Lat · L wrist plain film —
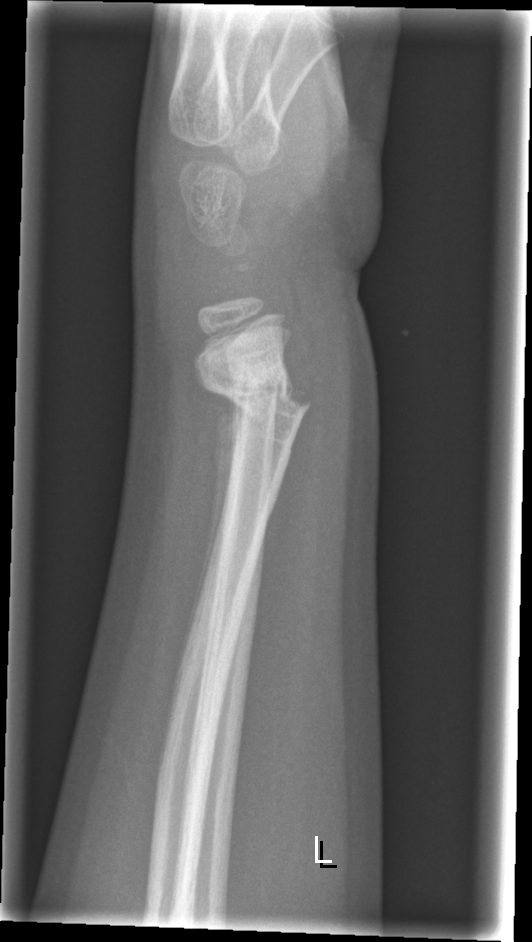
(boxes as x1,y1,x2,y2 (top-left / bottom-right, pixel units))
AO classification = 23r-M/3.1; 23u-M/2.1
periosteal thickening = 1 @ [196, 404, 233, 593]
bone fracture = [206, 377, 317, 428]